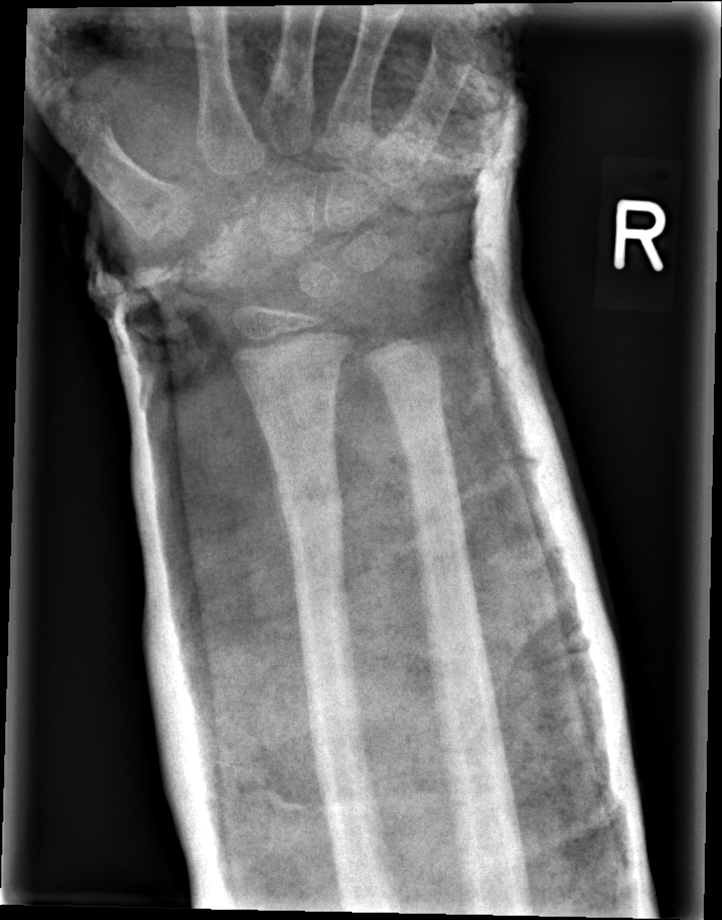

R wrist plain film | PA/AP | subsequent exam | imaged through cast —
FINDINGS — Fracture — bbox(274, 474, 348, 533). AO code 23r-M/3.1.